Posteroanterior, Lt wrist X-ray, boy, 5.4 yo, image width 78.0 mm:
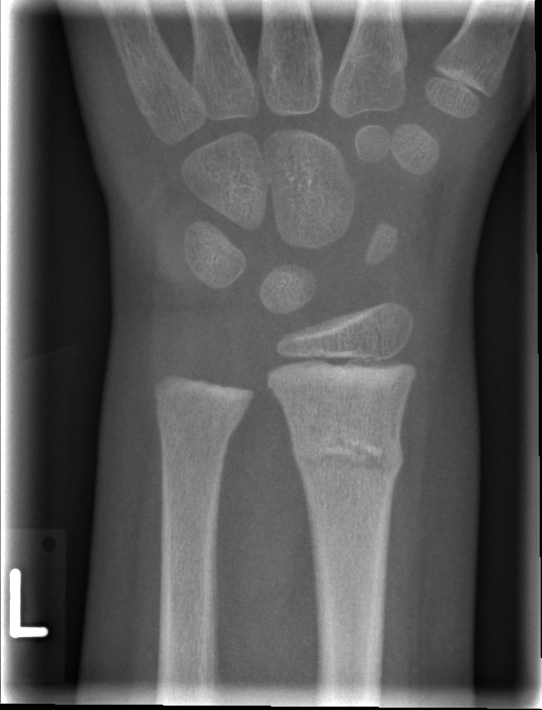

  # coordinates are [x1, y1, x2, y2] in image pixels
  ao: 23-M/2.1
  fracture: 2 @ (284, 424, 410, 481), (153, 402, 246, 448)